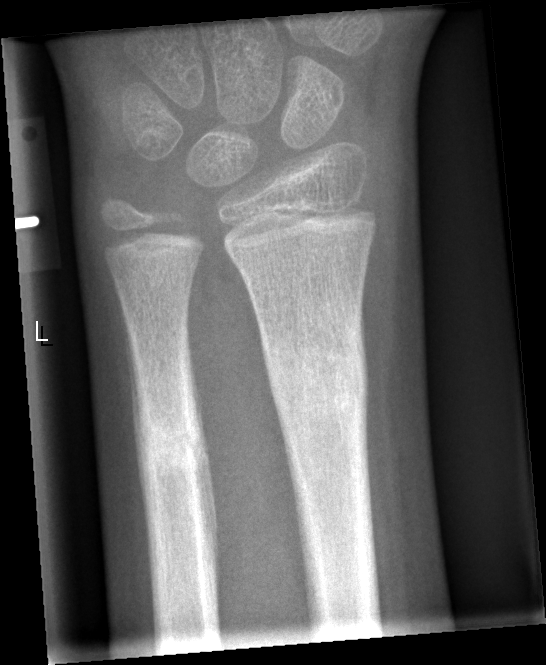
Lt wrist radiograph; frontal projection:
{
  "_coords": "coordinates are [x1, y1, x2, y2] in image pixels",
  "periostealreaction": "[121, 313, 158, 643], [189, 337, 219, 626], [358, 286, 379, 574]",
  "osteopenia": "present",
  "fracture": "[264, 314, 371, 431], [132, 378, 207, 481]"
}